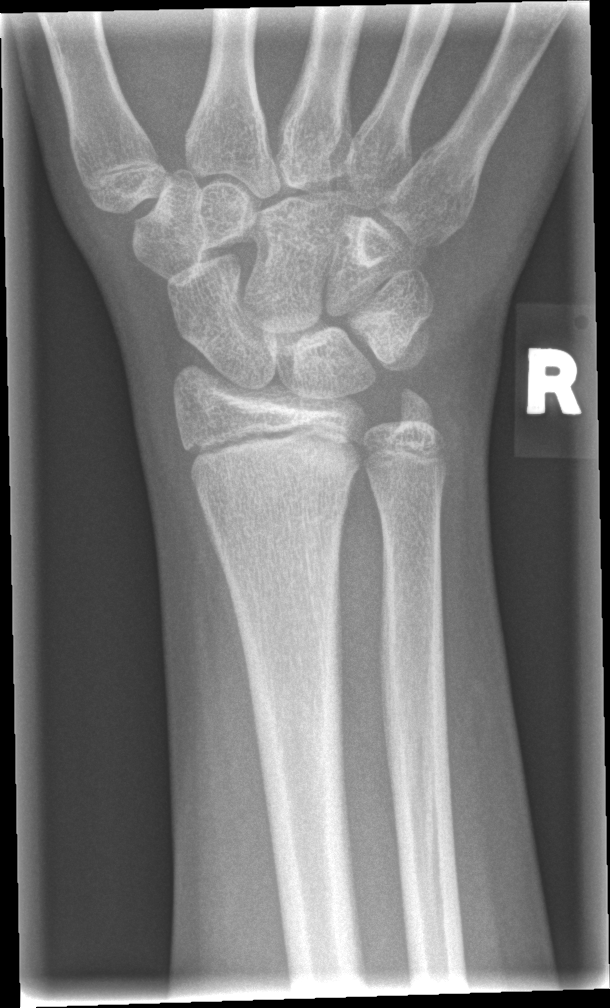

Frontal projection · Rt plain radiograph of the wrist · female, 13.1 yo
Fx: present but not clearly seen in this view.